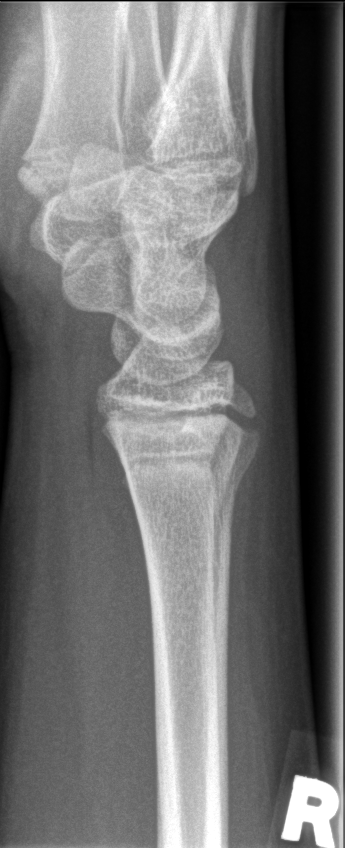

Lat, right wrist XR, 49.7 mm image width —
(pixel coordinates, top-left origin, xyxy)
fracture = 1 @ [122, 449, 259, 519]